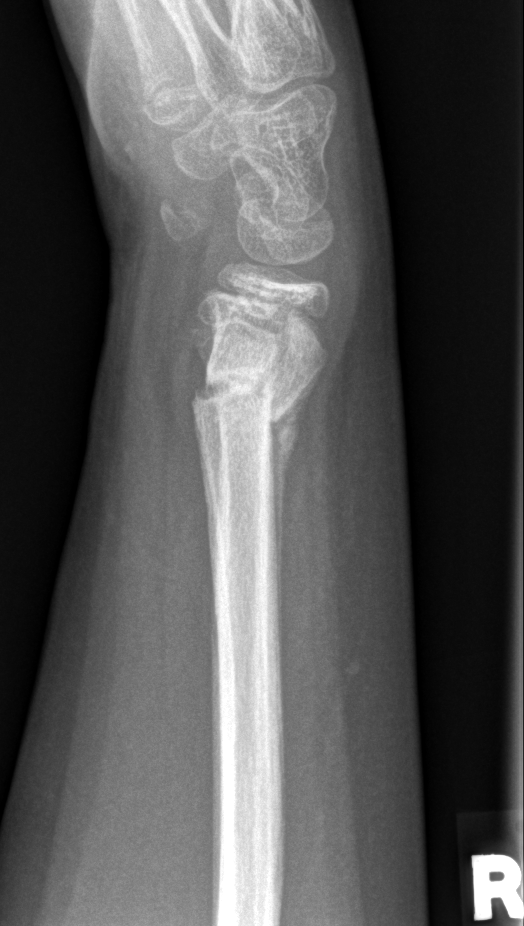
Right wrist plain radiograph of the wrist, lateral projection, 9.7y F, subsequent exam, acquired on Siemens —
Periosteal reaction: bbox(271, 384, 312, 568)
Fracture: 1 @ bbox(189, 369, 290, 436)
AO/OTA: 23r-M/3.1